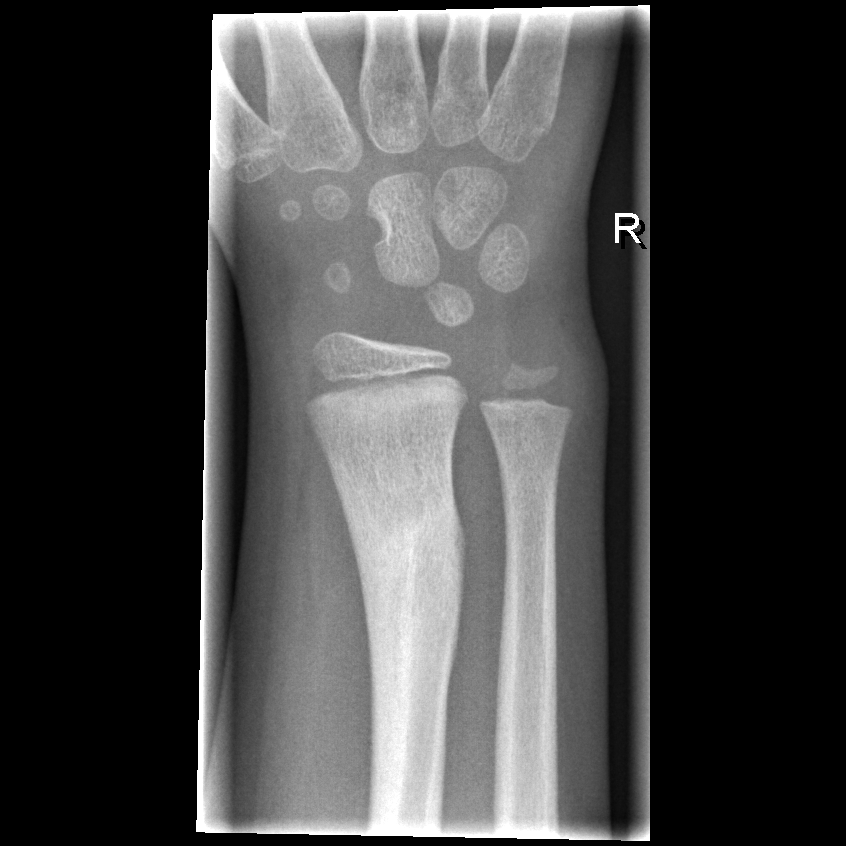 PA | right wrist X-ray | male, 7.2 yo | image width 121.0 mm | 846 by 846 pixels
* Fx: <335,463>-<469,681>, <497,459>-<563,535>.
* Fracture classified AO/OTA 23-M/3.1.